Lateral projection | left wrist X-ray | pediatric patient (female, age 10.9) | initial study —
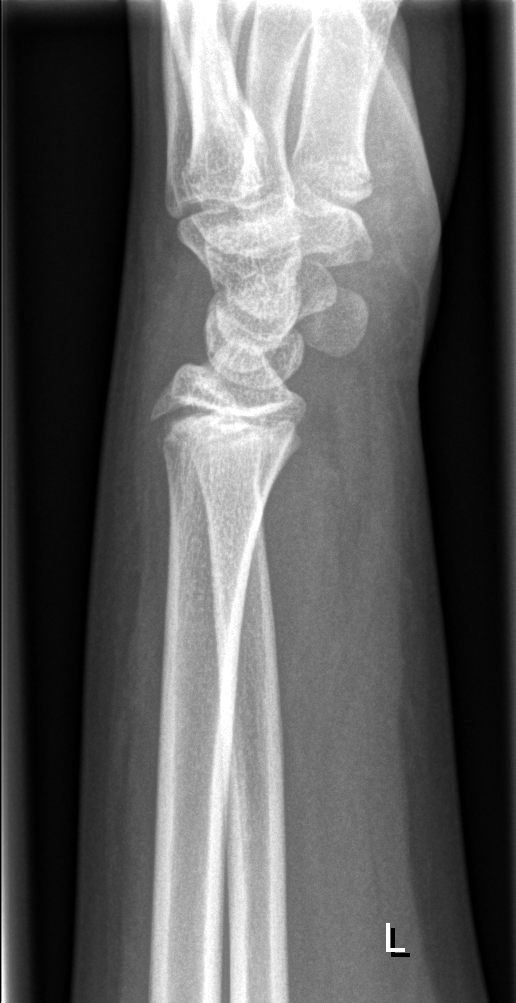 Q: Locate any fractures.
A: One Fx at bbox(144, 398, 308, 463)
Q: AO code?
A: AO/OTA classification: 23r-E/2.1
Q: Pronator fat-pad sign?
A: Positive pronator fat-pad sign: bbox(259, 396, 346, 793)